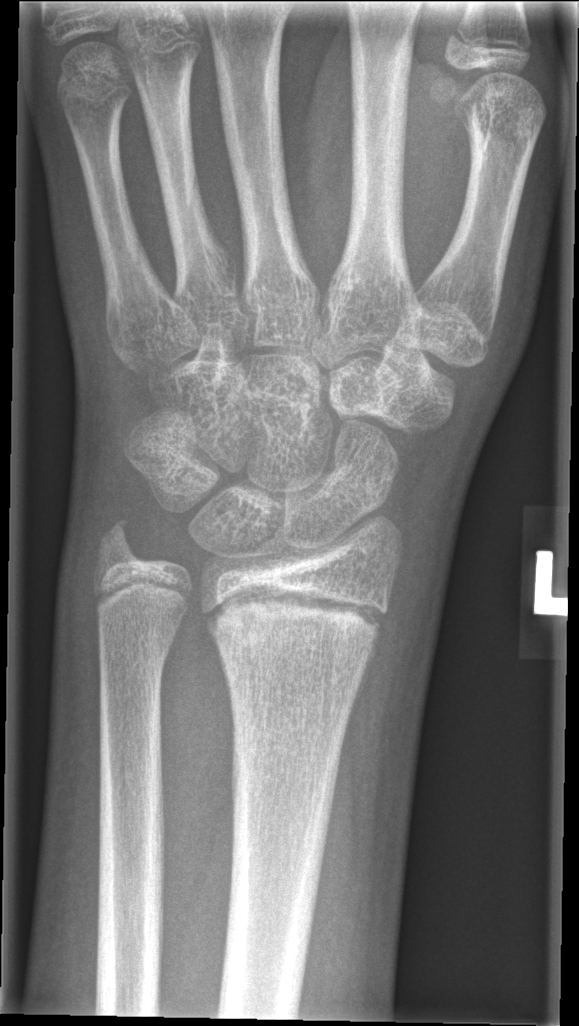

AP | left wrist plain film:
FINDINGS — Fracture: (201, 581, 395, 666) (93, 513, 147, 577). Osteopenic.